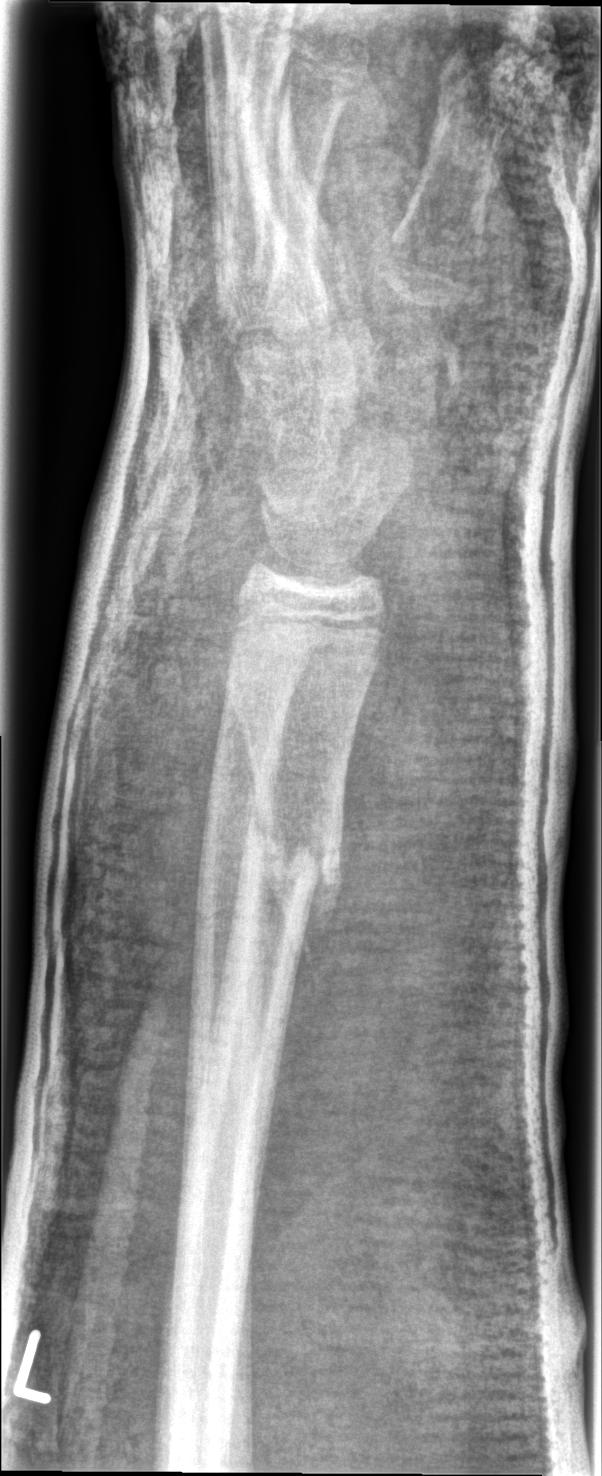 Lat | L wrist plain film | imaged through cast | 602 x 1476 px —
{"_coords": "boxes as x1,y1,x2,y2 (top-left / bottom-right, pixel units)", "ao": "23r-M/3.1; 23u-M/2.1", "fracture": "[236, 785, 348, 935]"}